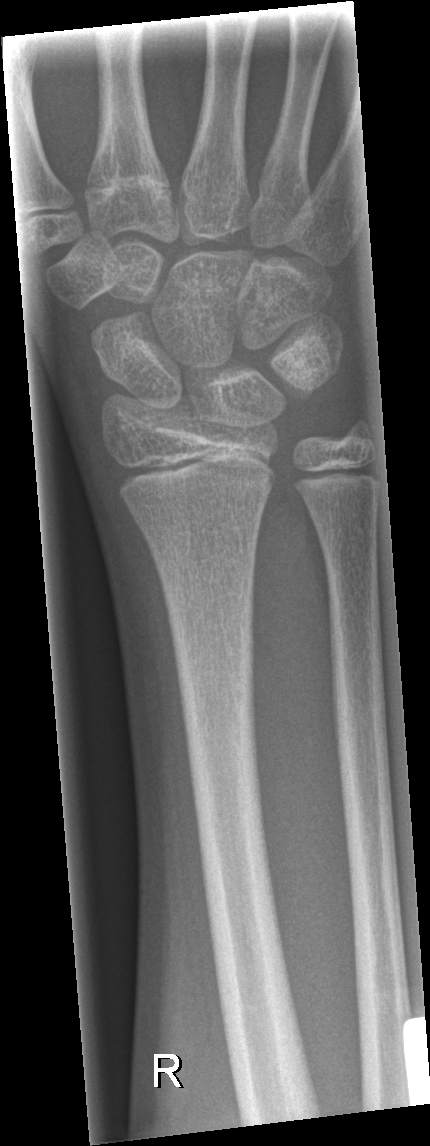
Rt plain radiograph of the wrist | posteroanterior projection | 10y F | Siemens —
Q: Is there a fracture?
A: Fx: none